Right wrist XR, PA projection, male, 0.9 yo, detector: Siemens, 52.7 mm image width —
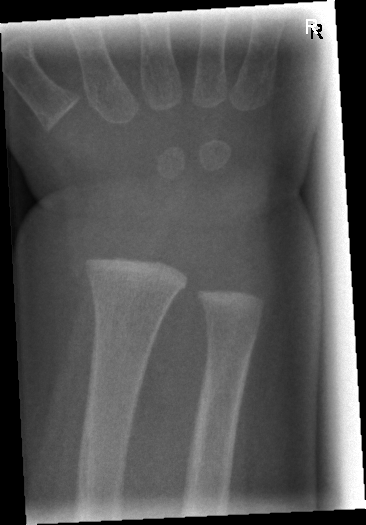 FINDINGS: Fracture: none labeled.